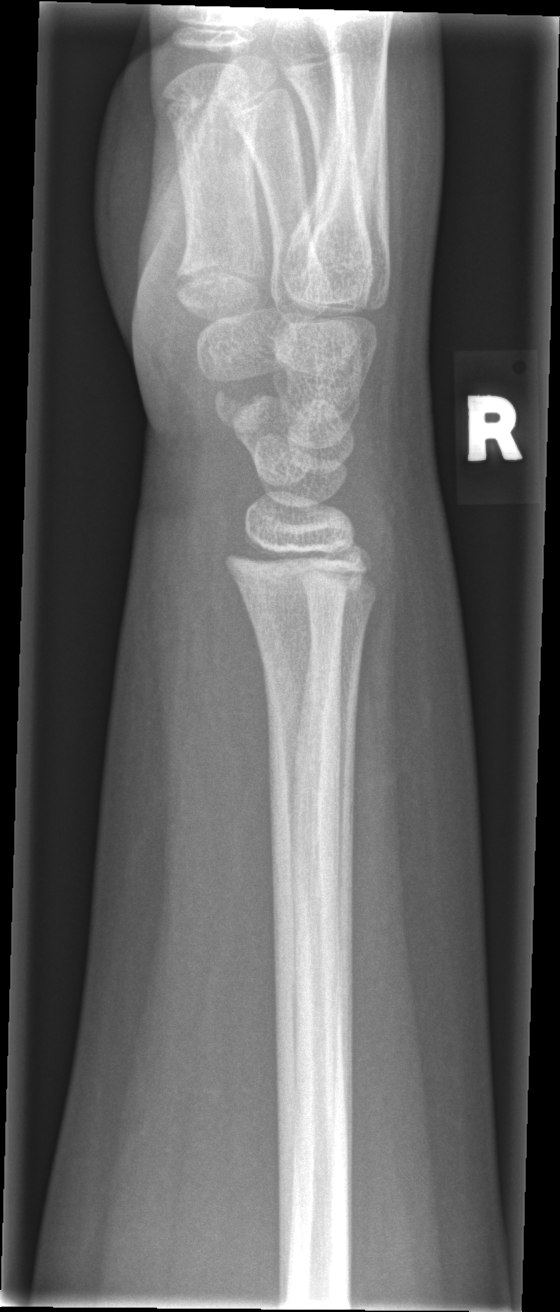
Lat view; right plain radiograph of the wrist; 9.8-year-old male; detector: Siemens —
FINDINGS: Fracture identified at (221, 531, 367, 597). Fracture classified AO/OTA 23r-E/2.1. One positive pronator fat-pad sign at (190, 498, 297, 885).